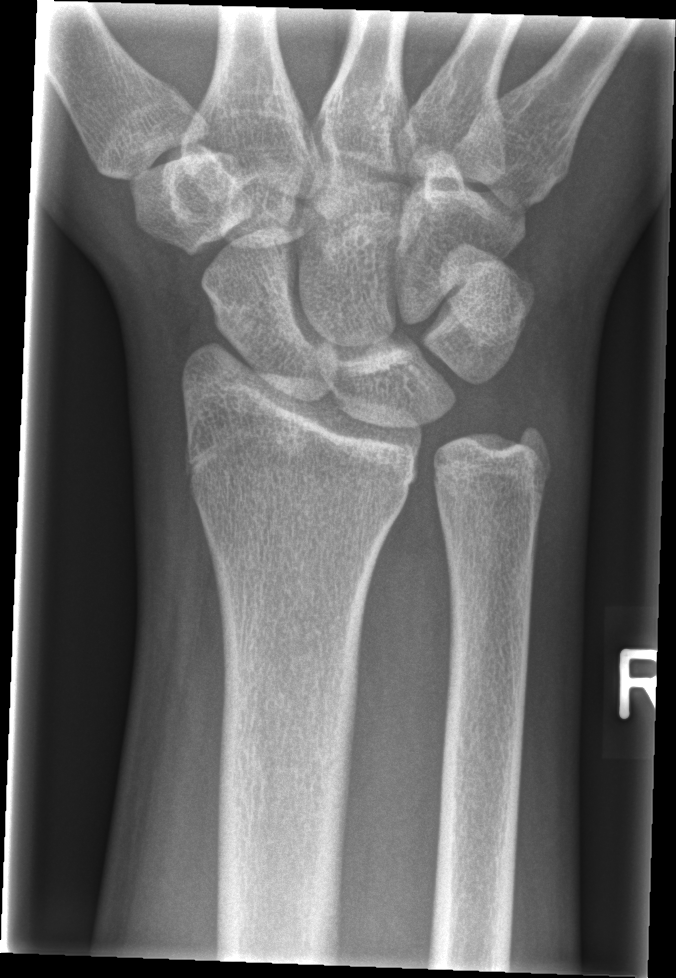
Right plain radiograph of the wrist; AP view; male, 16.2 yo —
Fracture: none labeled.